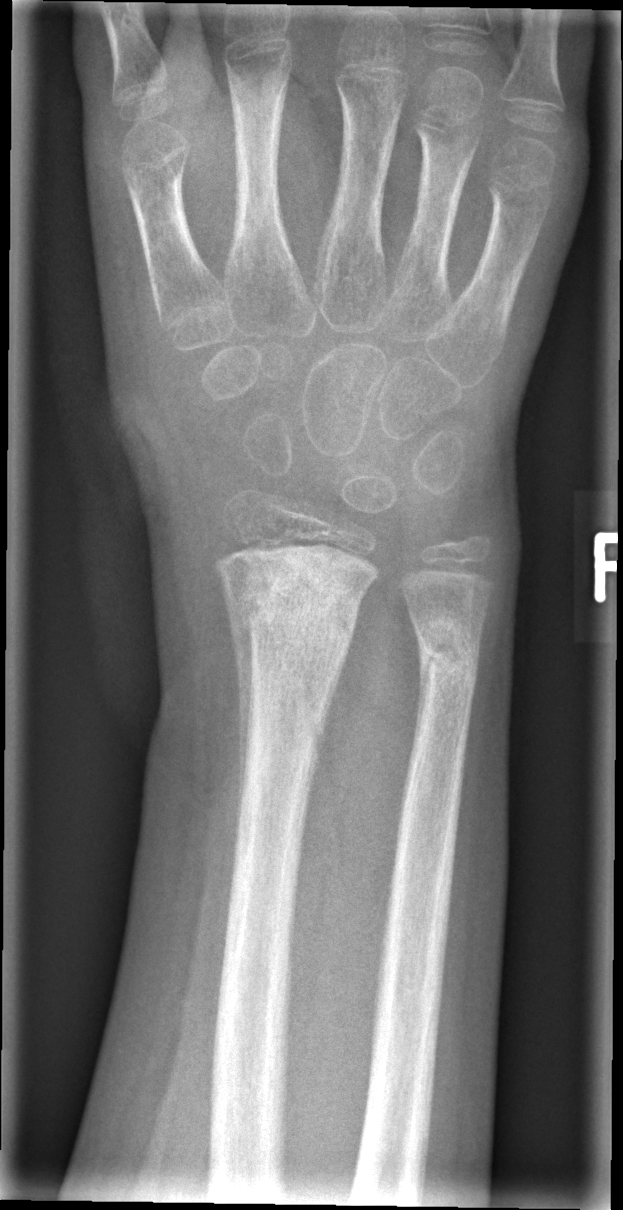
AP view; right wrist plain film; follow-up study; Siemens.
FINDINGS — Periosteal reaction — [x1=234, y1=628, x2=254, y2=821]. AO/OTA classification: 23-M/3.1. Osteopenic. Bone fractures — [x1=214, y1=547, x2=376, y2=680], [x1=409, y1=599, x2=485, y2=702].